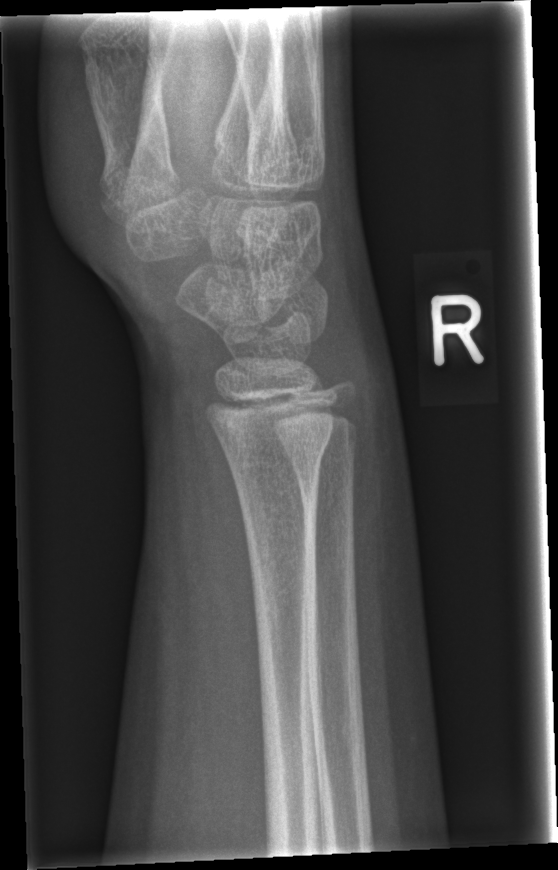
Right wrist plain radiograph of the wrist · lat · pediatric patient (girl, age 9.8) · presentation radiograph · acquired on Siemens · image 80.4 mm wide:
AO code: 23r-M/2.1
fracture: 215,441,333,475